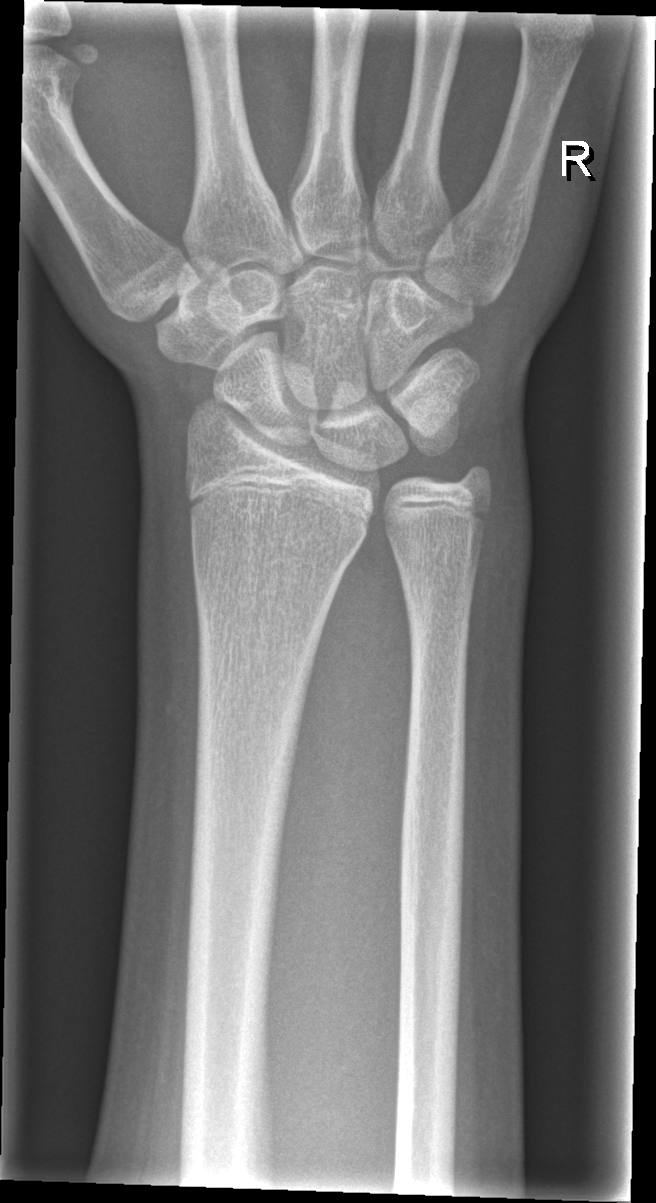 Right wrist radiograph · frontal · pediatric patient (girl, age 14.1) —
{"fracture": "none labeled"}